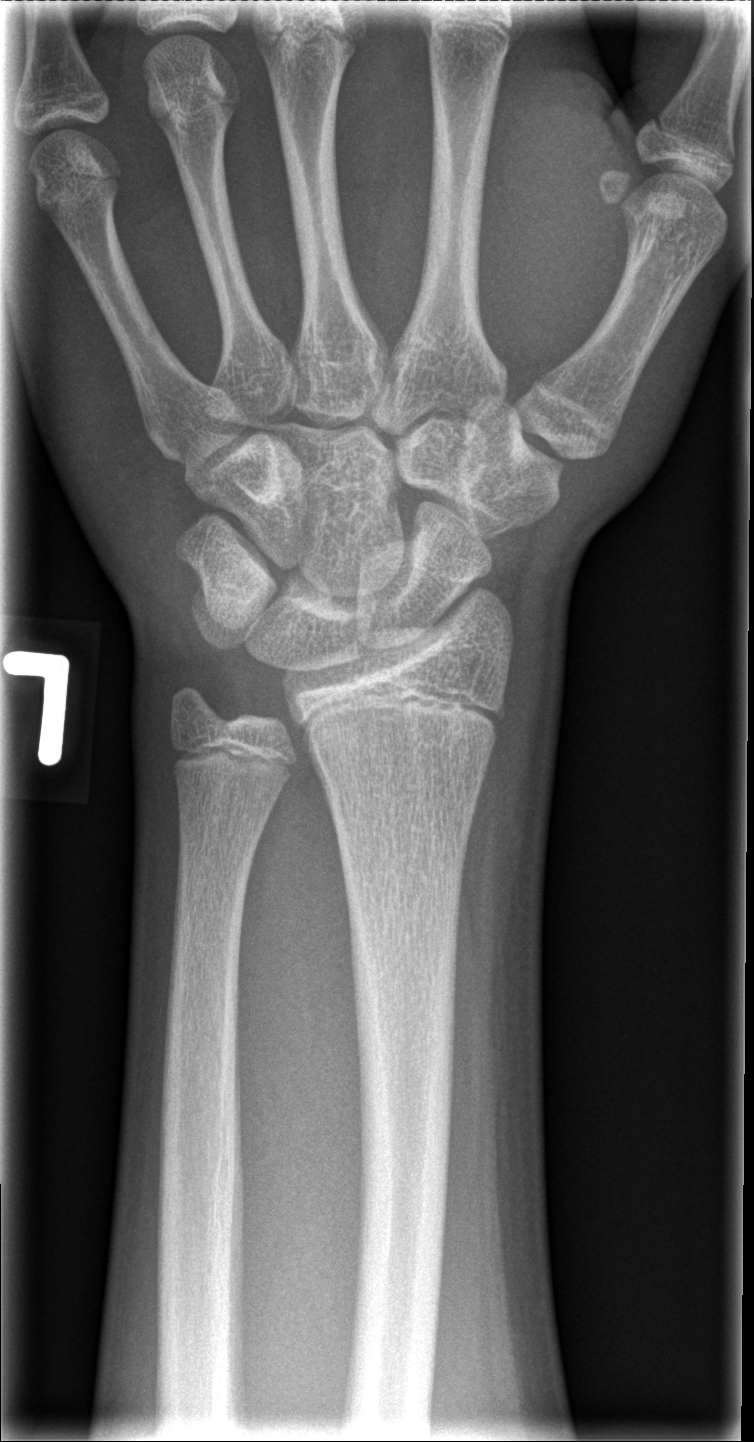

Left wrist XR | PA/AP projection | 13.9-year-old male —
Findings: Fracture: none labeled.